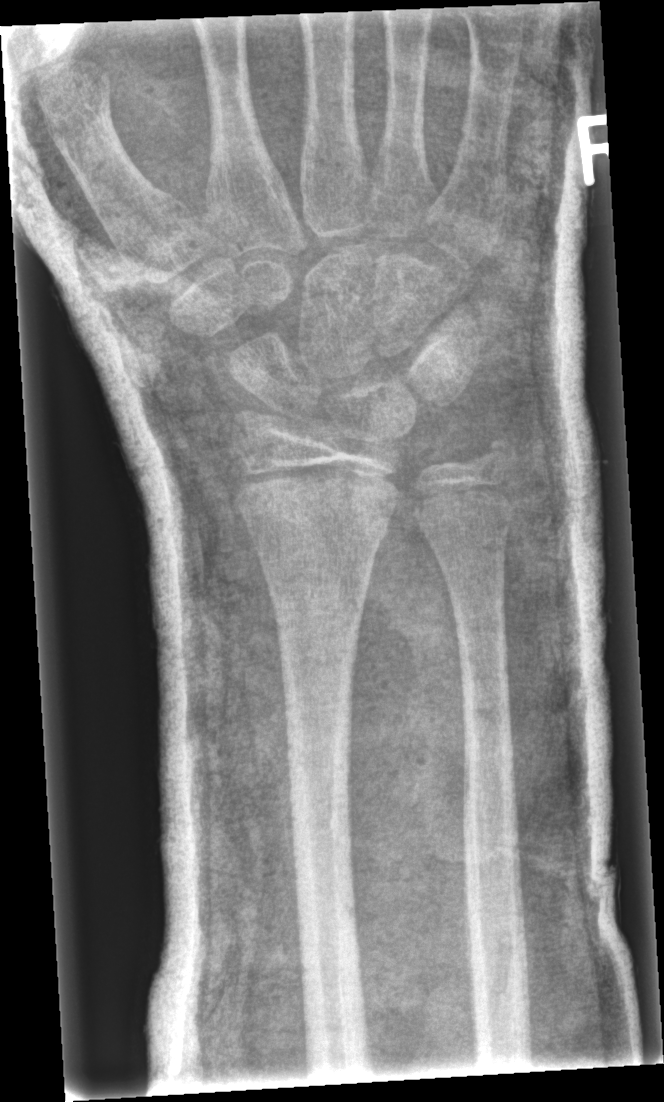

Right wrist X-ray | PA | in cast:
Fracture = 2 @ (left=241, top=462, right=400, bottom=539) (left=471, top=427, right=527, bottom=484)
AO/OTA = 23r-E/2.1; 23u-E/7